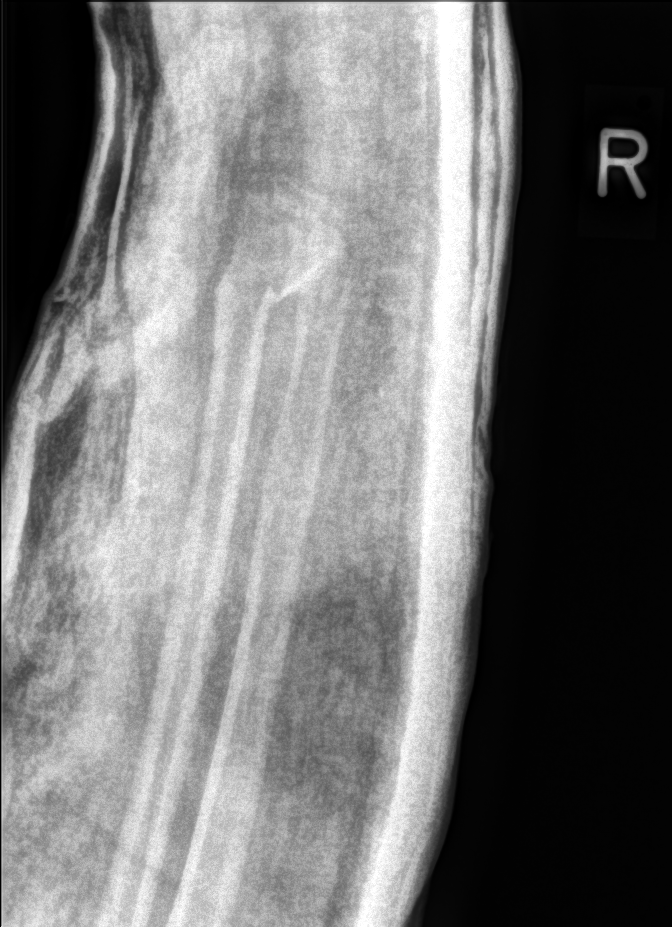
Lateral | R wrist XR | cast in situ
Findings: (coordinates are [x1, y1, x2, y2] in image pixels) AO code 23-M/3.1. Bone fracture — <202,248>-<305,324>.